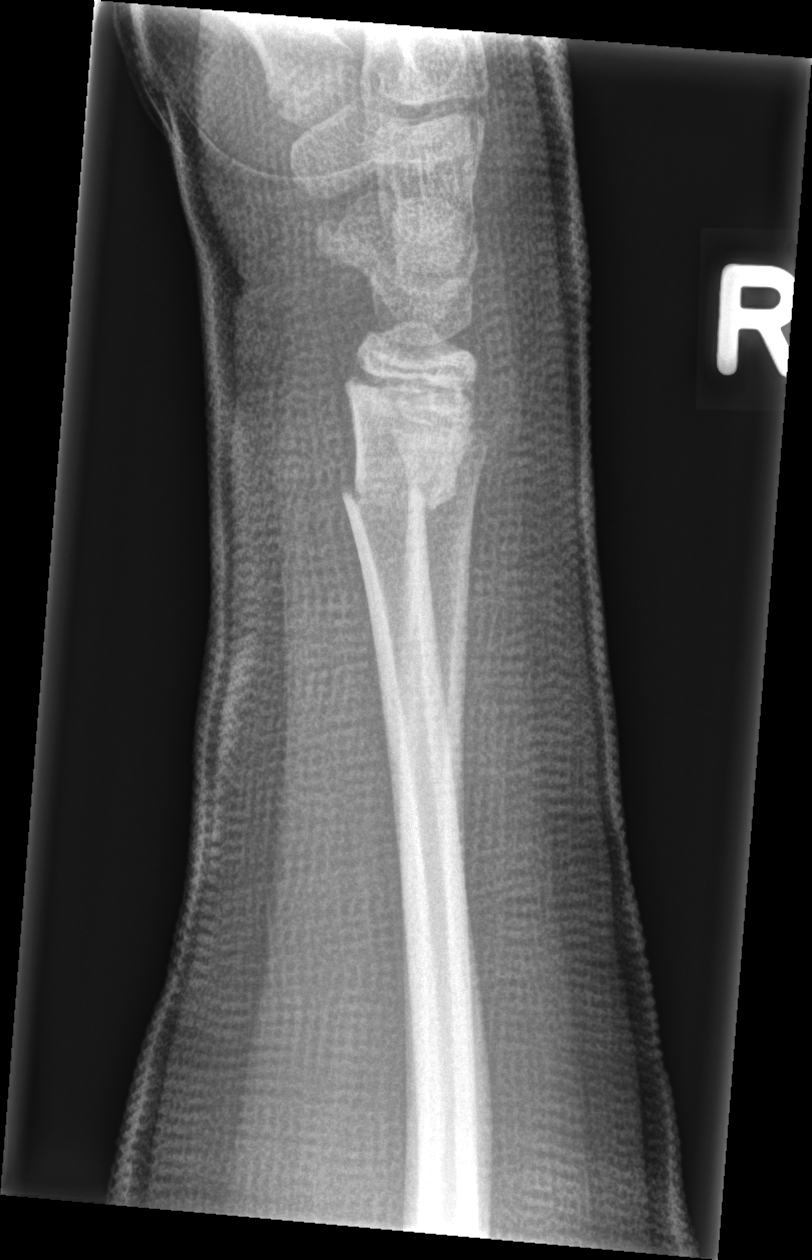
Lat view; R pediatric wrist radiograph; follow-up; cast present; 116.9 mm image width; 812 x 1260 px —
Findings: Fx — bbox(339, 470, 461, 539). AO/OTA classification: 23r-M/3.1.